Lateral · right wrist plain film.
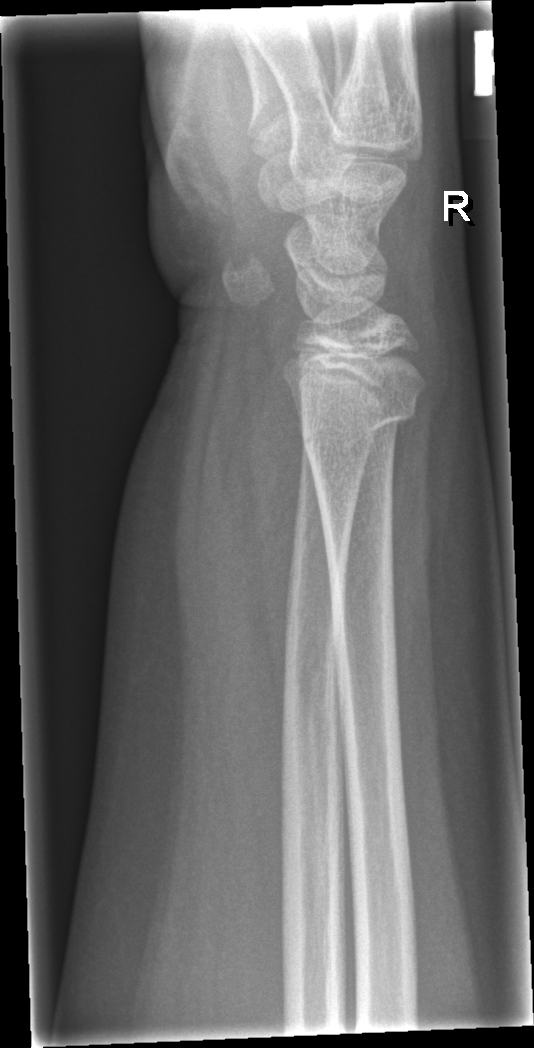

- Boxes as x1,y1,x2,y2 (top-left / bottom-right, pixel units).
- Fracture: 294 386 426 467.
- One pronator quadratus fat-pad sign at 216 323 308 730.
- Fracture classified AO/OTA 23r-M/3.1.